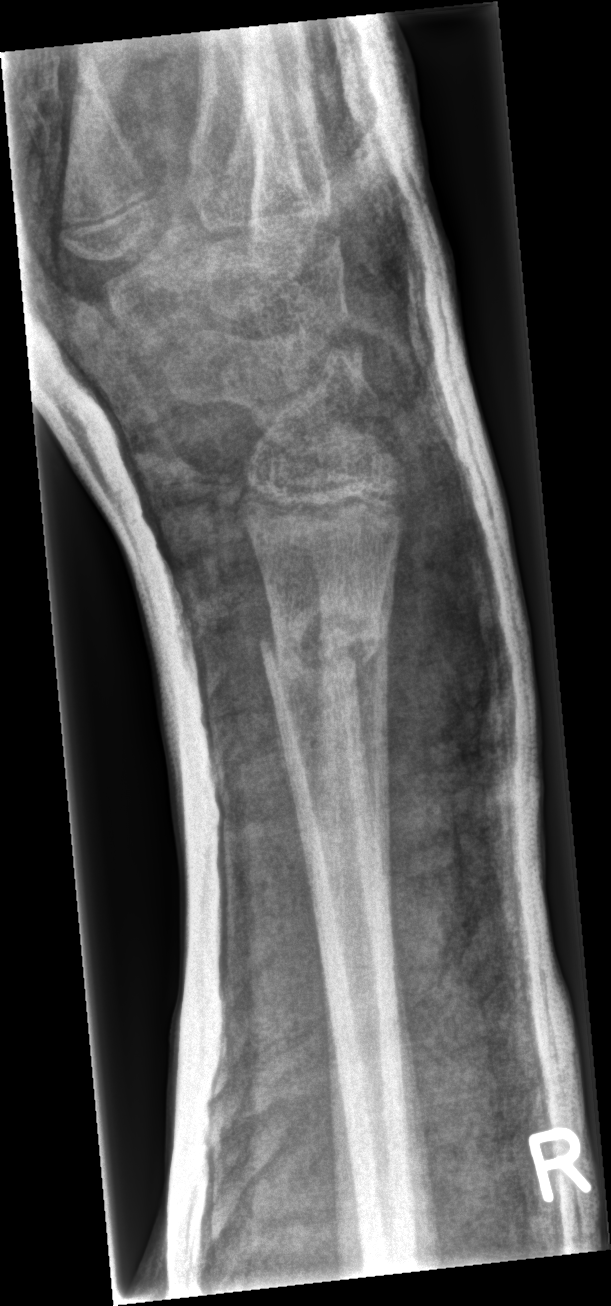 Right wrist radiograph | lat view | 12y M | in cast.
- Coordinates are [x1, y1, x2, y2] in image pixels.
- AO code 23r-M/3.1; 23u-M/2.1.
- One Fx at [x1=243, y1=608, x2=389, y2=716].